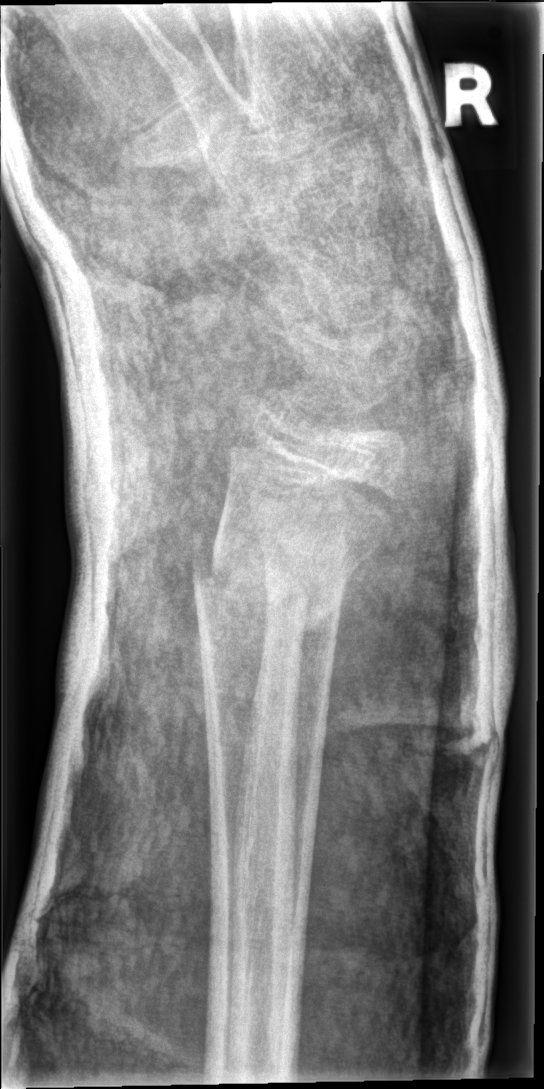
Lateral projection | right pediatric wrist radiograph.
Findings: Fx identified at (left=185, top=535, right=368, bottom=631). AO/OTA classification: 23r-M/3.1; 23u-E/7.